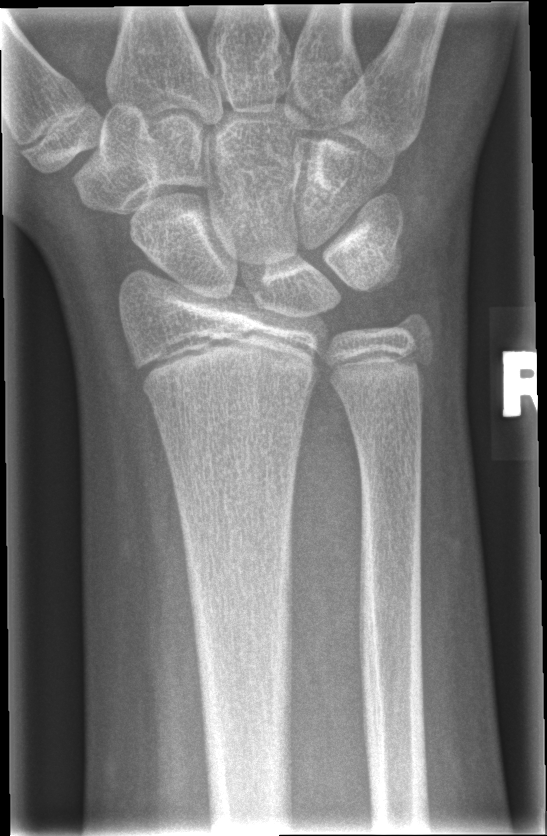

Right wrist pediatric wrist radiograph; frontal view; pediatric patient (girl, age 12.3):
Bone fracture = none labeled